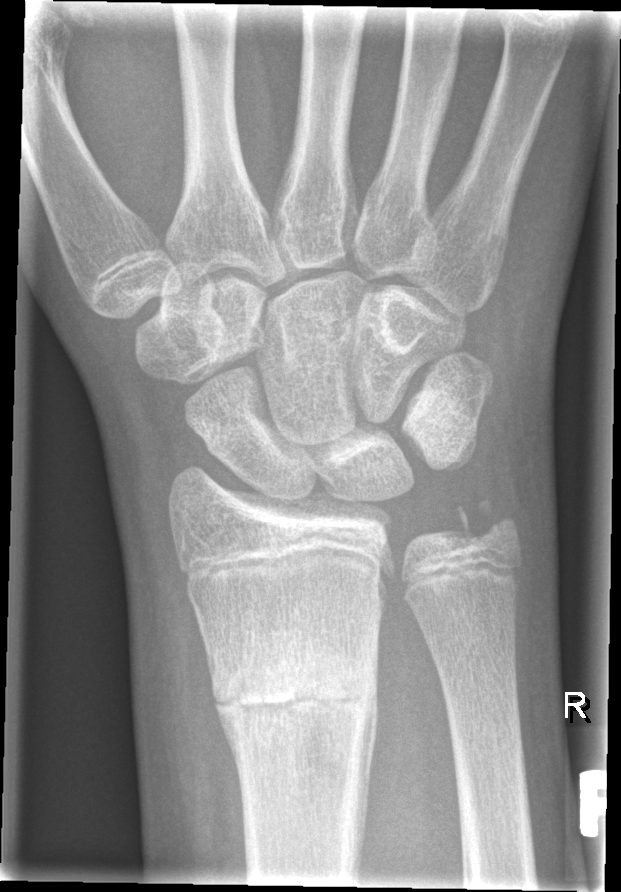 Frontal; R wrist radiograph; 621x892 —
Bounding boxes in image-pixel xyxy. Fracture: [x1=204, y1=646, x2=383, y2=756]; [x1=434, y1=492, x2=523, y2=565]. Periosteal new bone: [x1=351, y1=662, x2=382, y2=881].